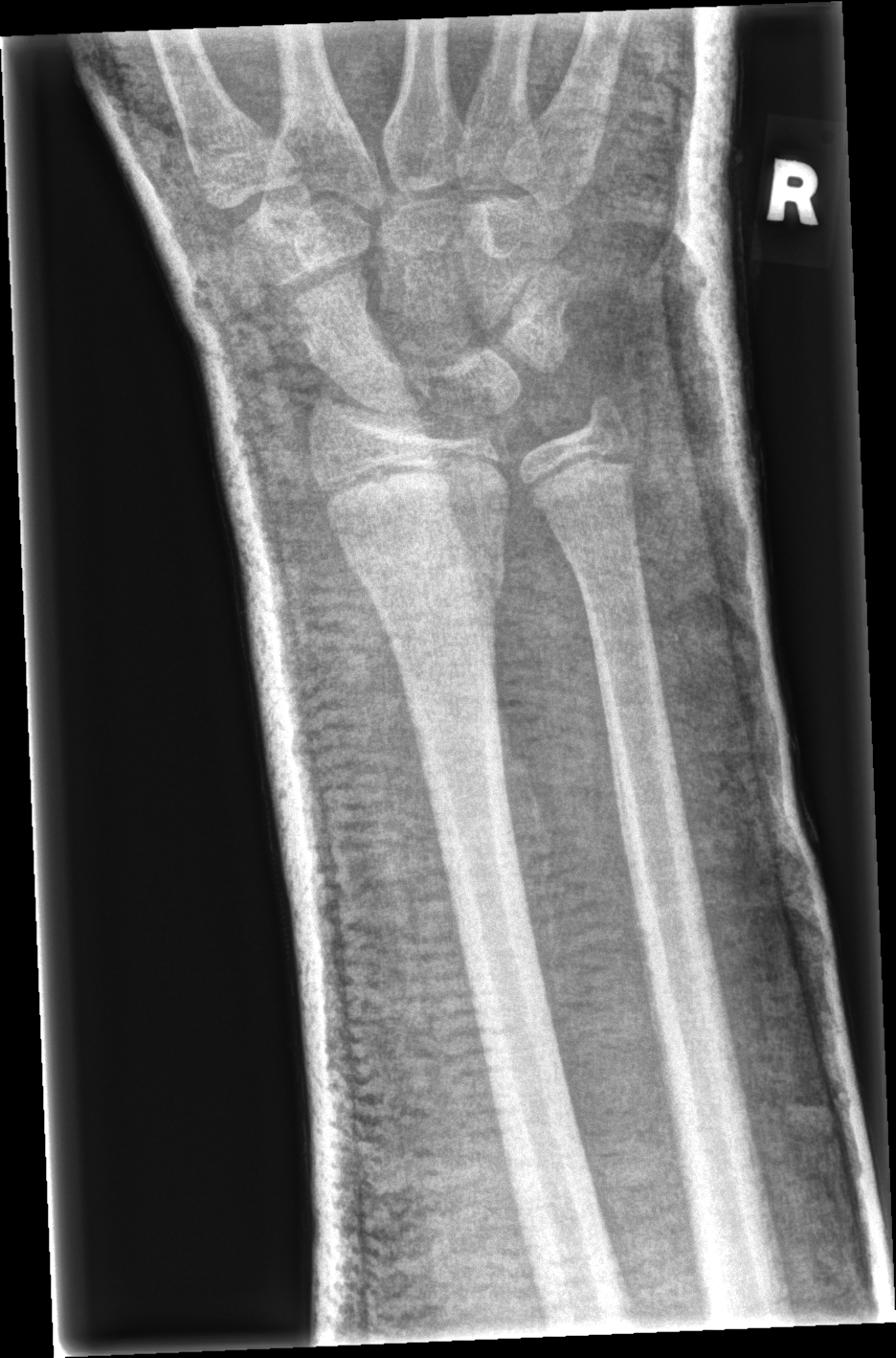

Frontal | right wrist plain radiograph of the wrist | 13.3-year-old male | in cast —
(bounding boxes in image-pixel xyxy)
Fx = (left=347, top=532, right=511, bottom=624)